Lateral projection, L wrist X-ray, index exam, 472 by 1225 pixels —

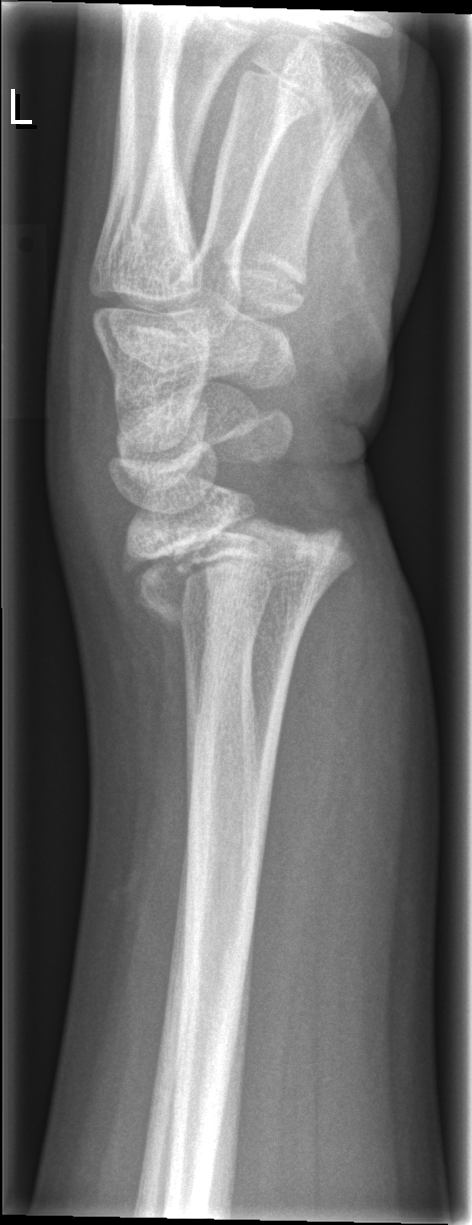

One Fx at bbox(124, 507, 361, 635).